R plain radiograph of the wrist; PA view; 13.1y M; in cast; Siemens.

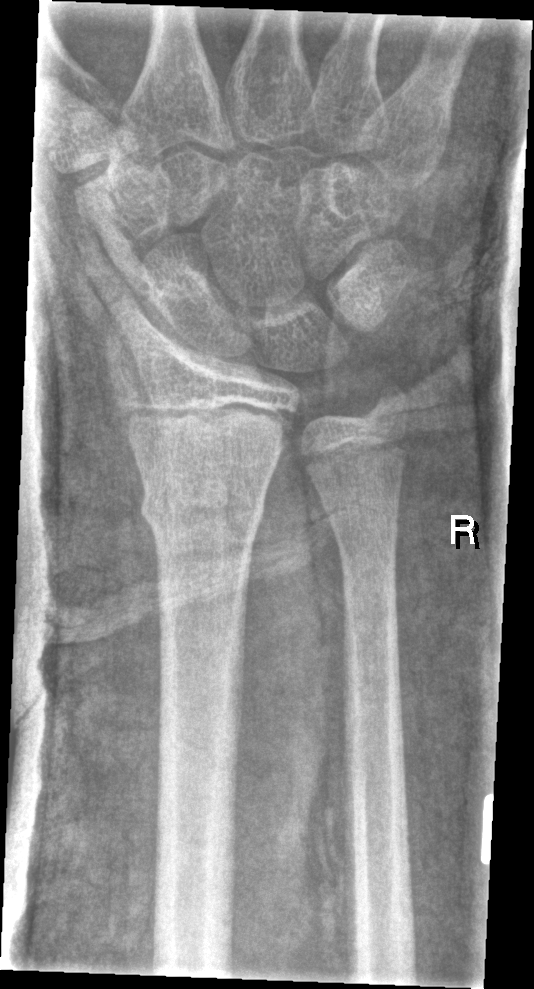
ao: 23r-M/3.1
fracture: 139 470 268 535